Lt plain radiograph of the wrist · lat · 15.7-year-old male
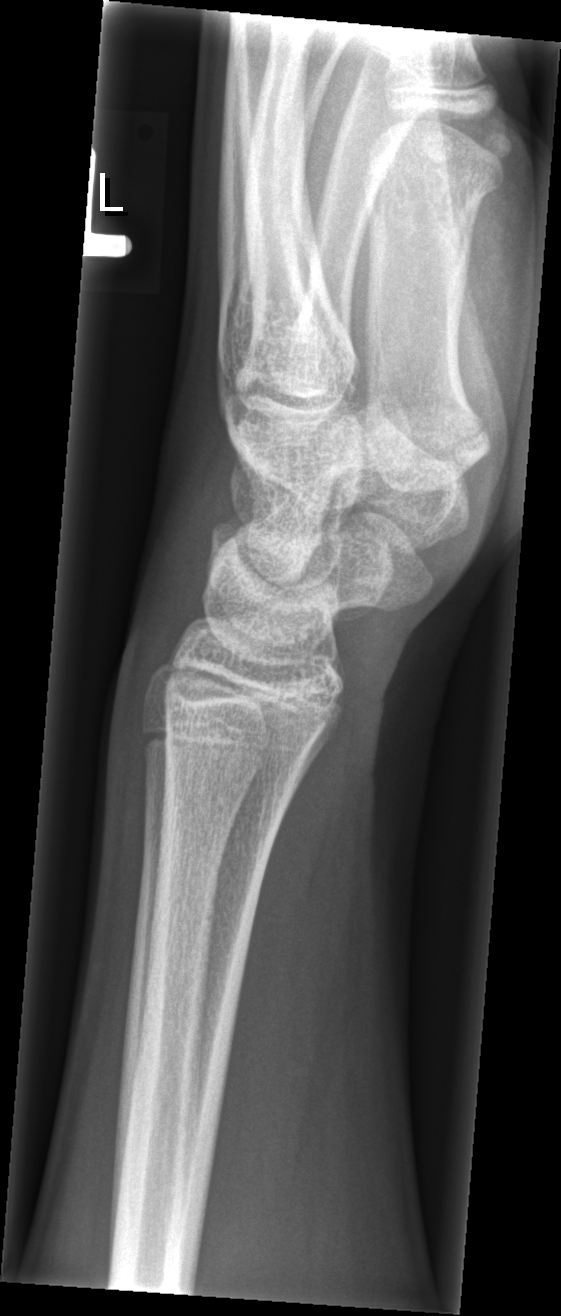 Findings: Fx: none.